Frontal; right wrist plain film; cast in situ; Siemens.
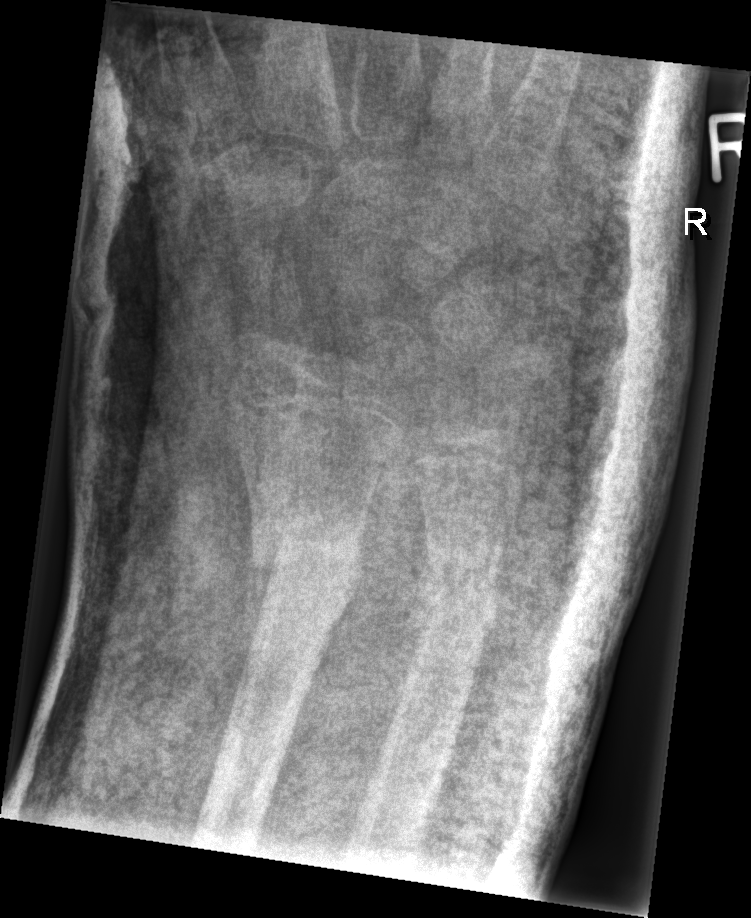 Bounding boxes in image-pixel xyxy. Fracture classified AO/OTA 23-M/3.1. Bone fracture identified at [x1=246, y1=504, x2=369, y2=589]; [x1=416, y1=553, x2=503, y2=628].